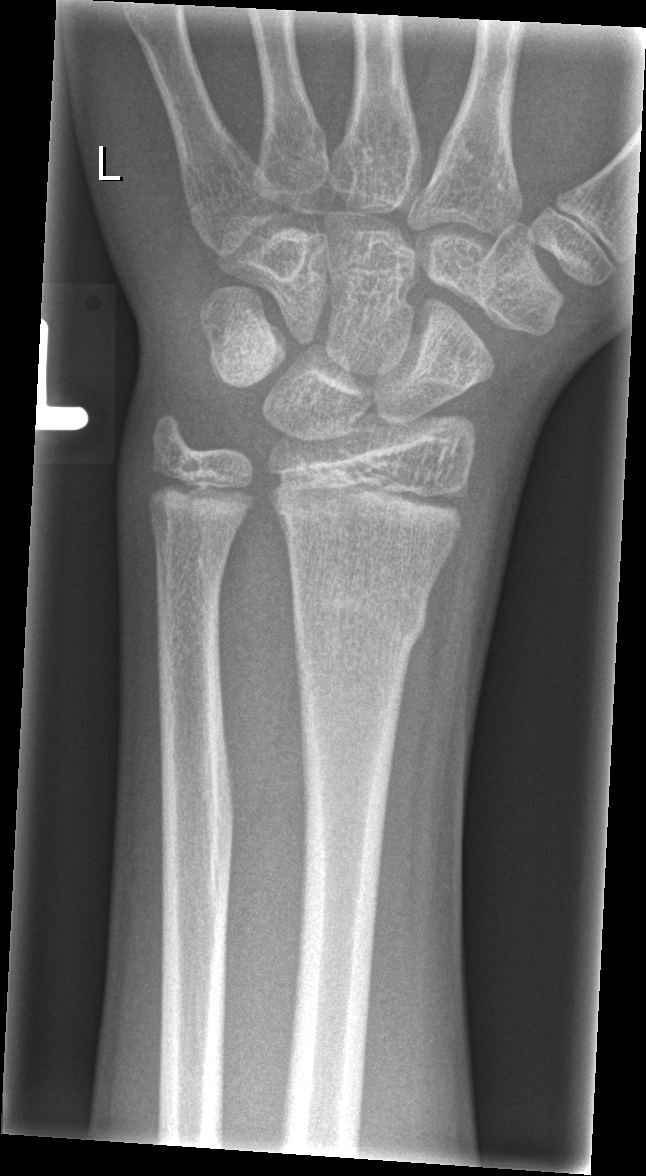
L pediatric wrist radiograph; frontal projection; acquired on Siemens:
FINDINGS: AO code 23r-M/2.1. Fracture: <290,567>-<432,659>.